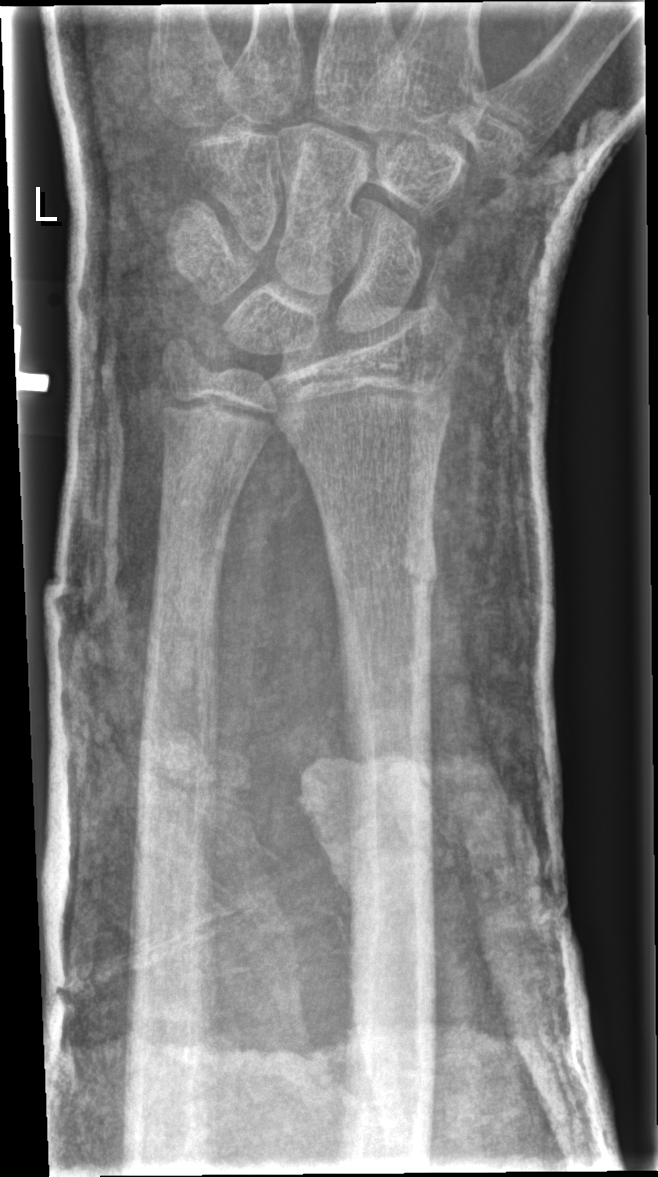
Frontal view | left wrist plain film | pediatric patient (boy, age 13.7) | follow-up | 94.8 mm image width:
{"_coords": "pixel coordinates, top-left origin, xyxy", "fracture": "1 @ bbox(322, 522, 441, 616)", "ao": "23-M/2.1"}